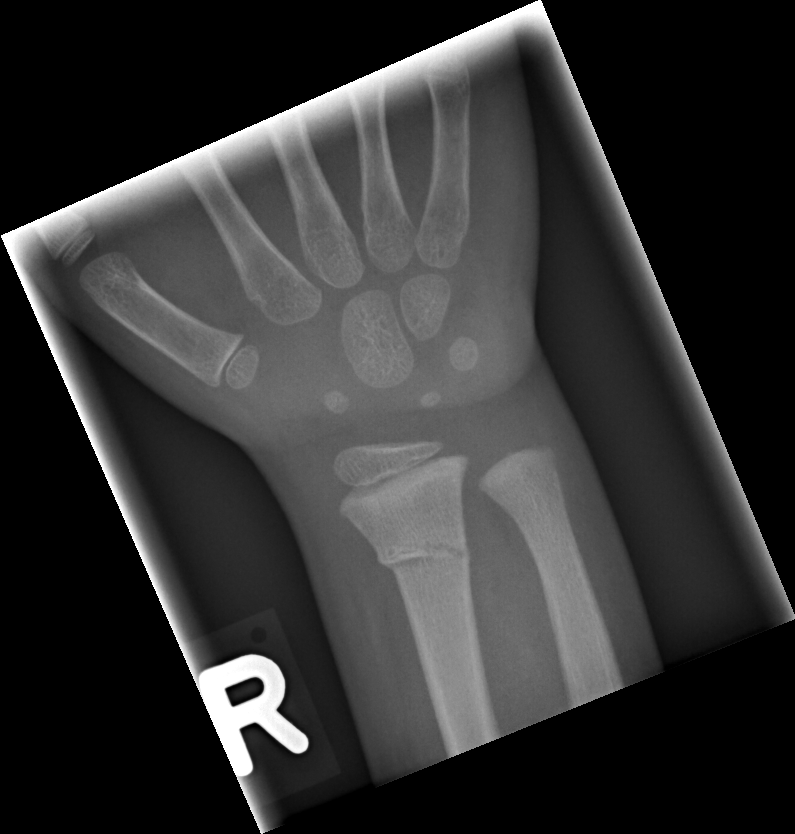

Frontal | R pediatric wrist radiograph | acquired on Siemens —
Fx — (left=370, top=528, right=476, bottom=582); (left=500, top=475, right=571, bottom=529). Fracture classified AO/OTA 23-M/2.1.